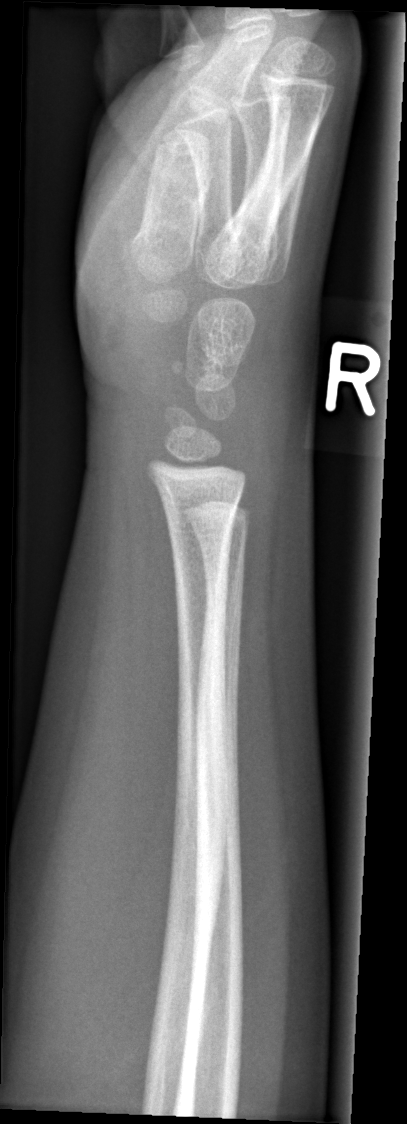

Lateral; right wrist XR; 407 by 1124 pixels:
Findings: No fracture bounding box.